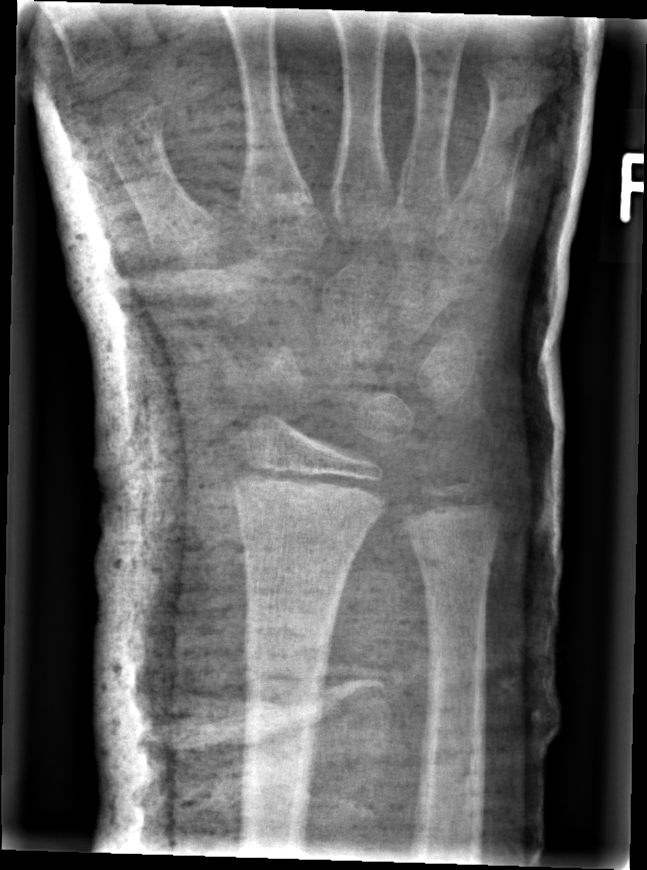

Posteroanterior view · Rt pediatric wrist radiograph · 7.4y M · imaged through cast
AO/OTA: 23r-M/3.1
Fx: (left=238, top=640, right=334, bottom=713)